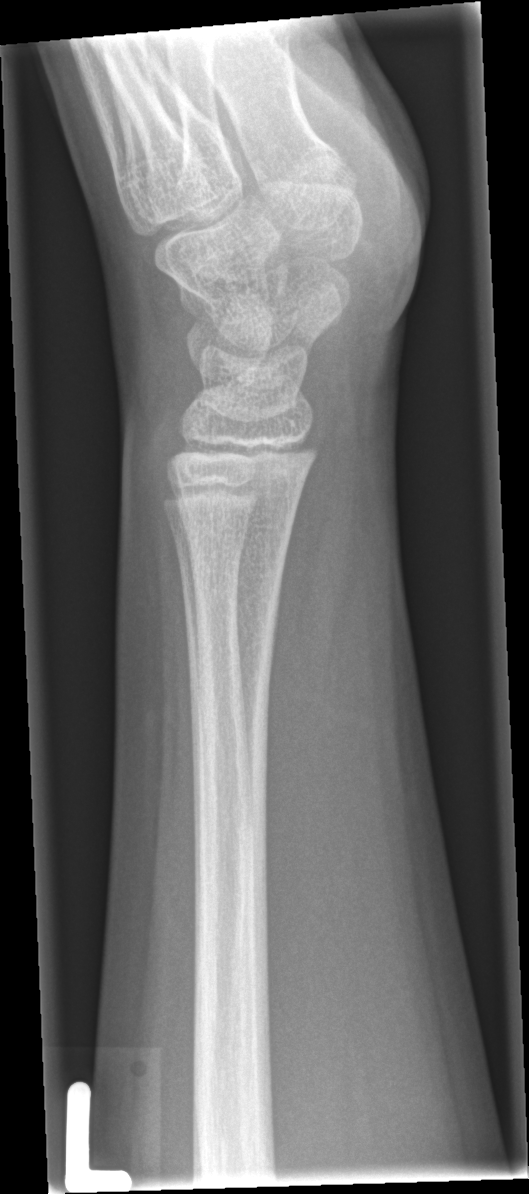 Lat projection | L wrist X-ray | 9.7-year-old girl.
• No fracture annotation.